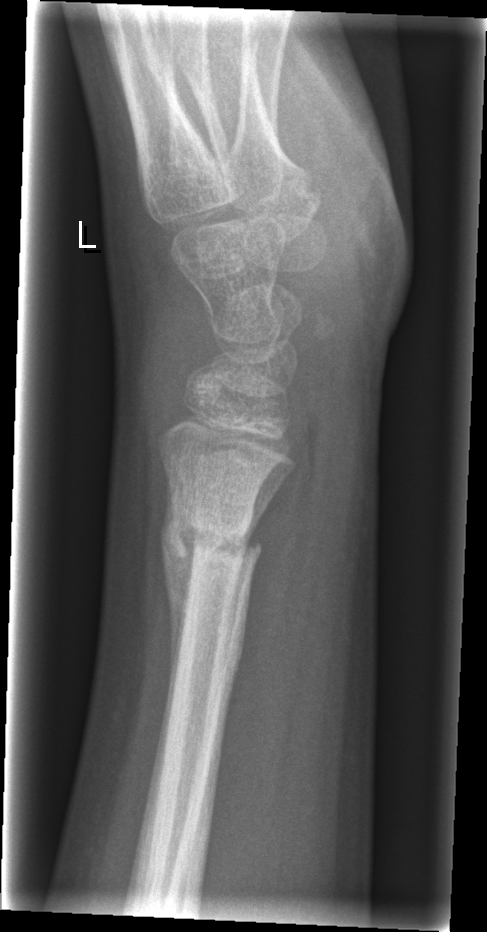 Lt wrist radiograph; lat view; follow-up
(bounding boxes in image-pixel xyxy)
periosteal reaction: 1 @ 159,475,196,715
osteopenia: present
fracture: 1 @ 155,511,265,575